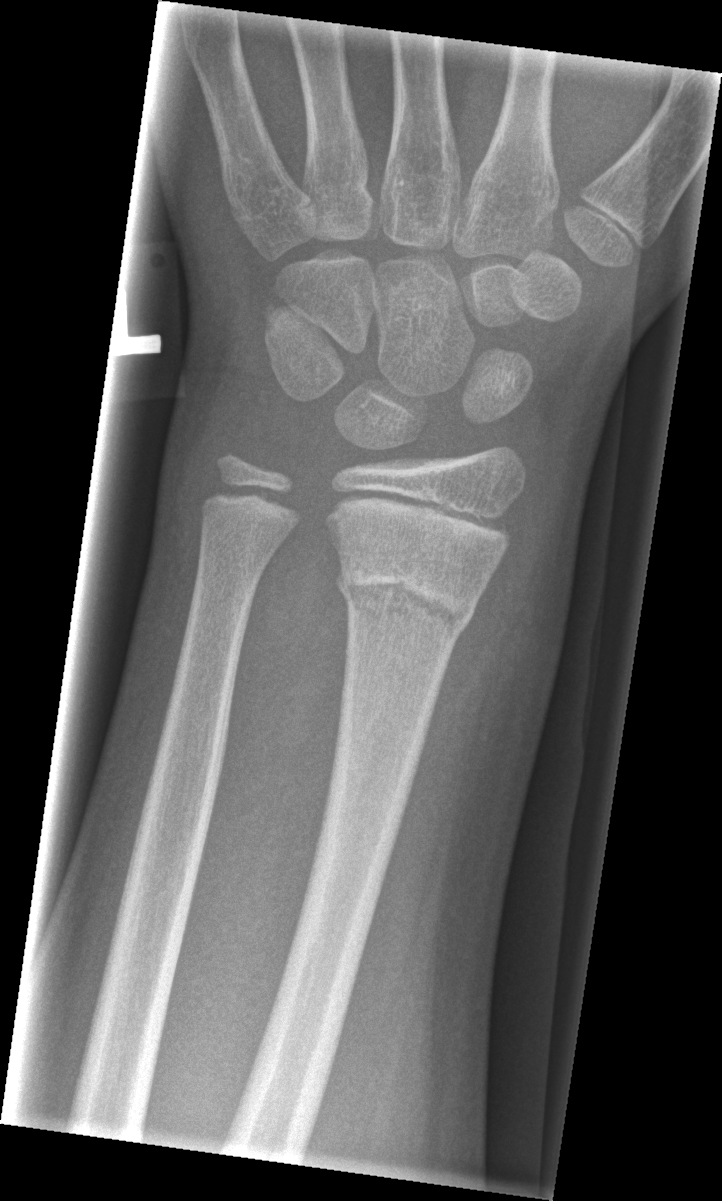

Posteroanterior projection · L wrist X-ray.
(bounding boxes in image-pixel xyxy)
fracture: 1 @ [331, 543, 487, 645]